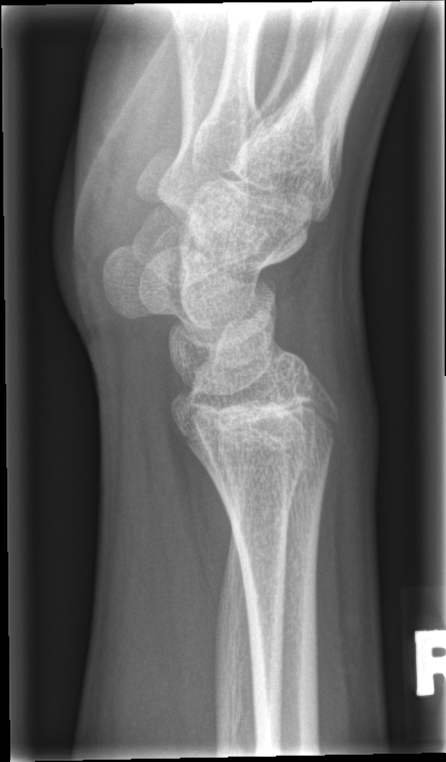 Lat projection | right wrist XR | age 15.3 y, girl | initial study | image size 446x762:
No fracture annotation.